Right wrist radiograph, lateral projection, 15.3-year-old male, detector: Siemens:
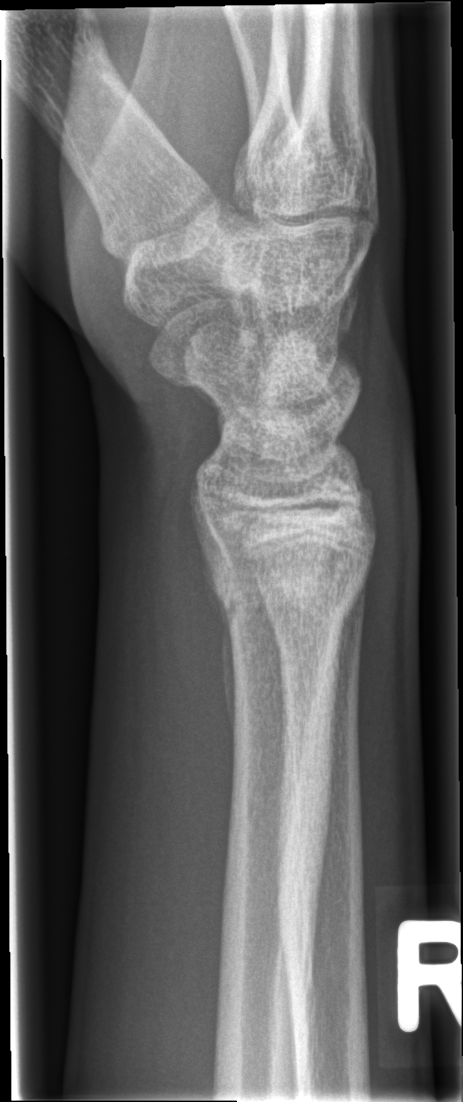
{
  "fracture": "1 @ (201, 540, 378, 642)",
  "periostealreaction": "1 @ (200, 538, 238, 740)"
}